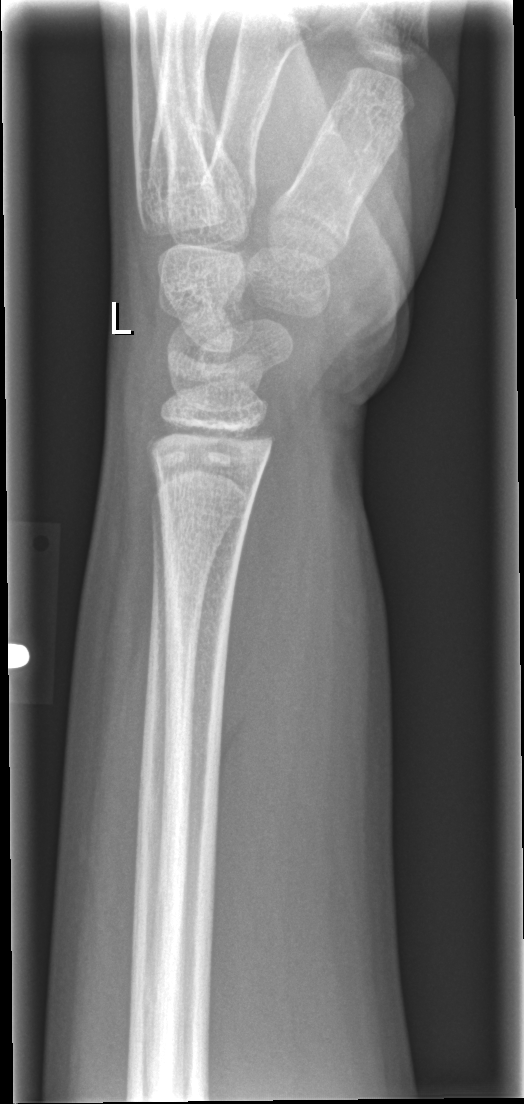
Lat projection, Lt pediatric wrist radiograph.
Fracture: none labeled.